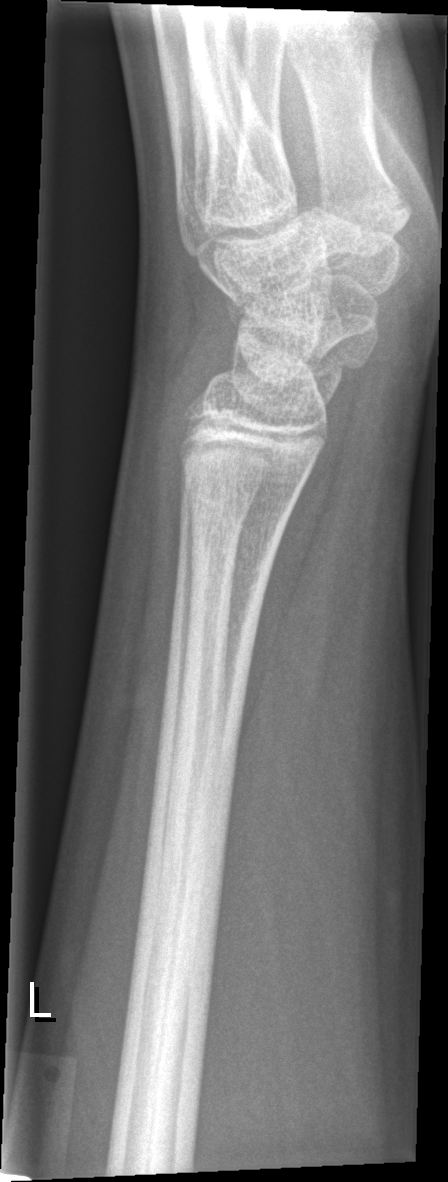

L wrist radiograph | lateral projection | index exam.
No fracture bounding box. Soft-tissue finding — [x1=124, y1=343, x2=206, y2=528].